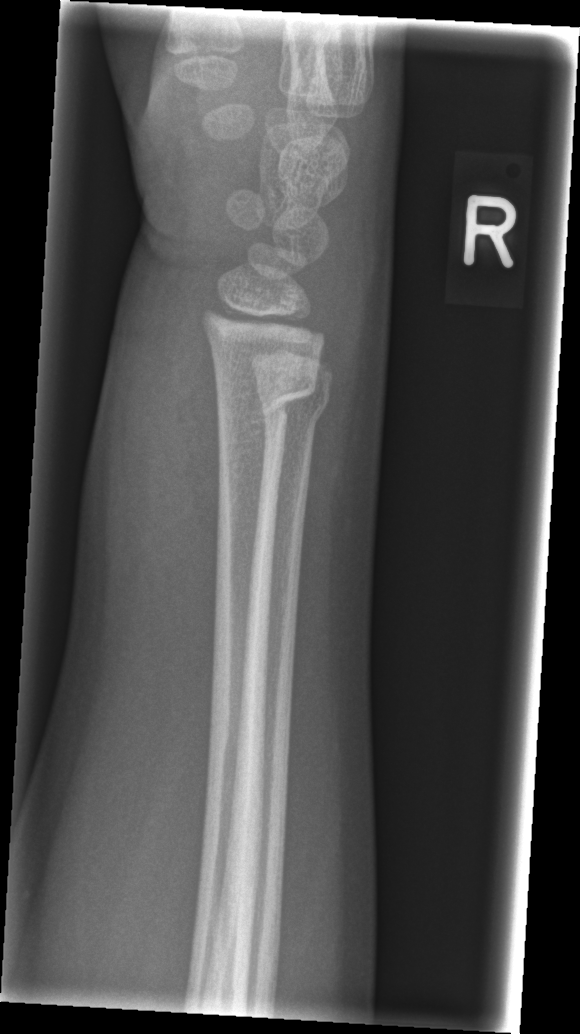
Lateral · R wrist X-ray:
AO classification: 23-M/2.1
pronator sign: [147, 299, 218, 696]
fracture: 2 @ [212, 363, 320, 433] [253, 377, 333, 424]